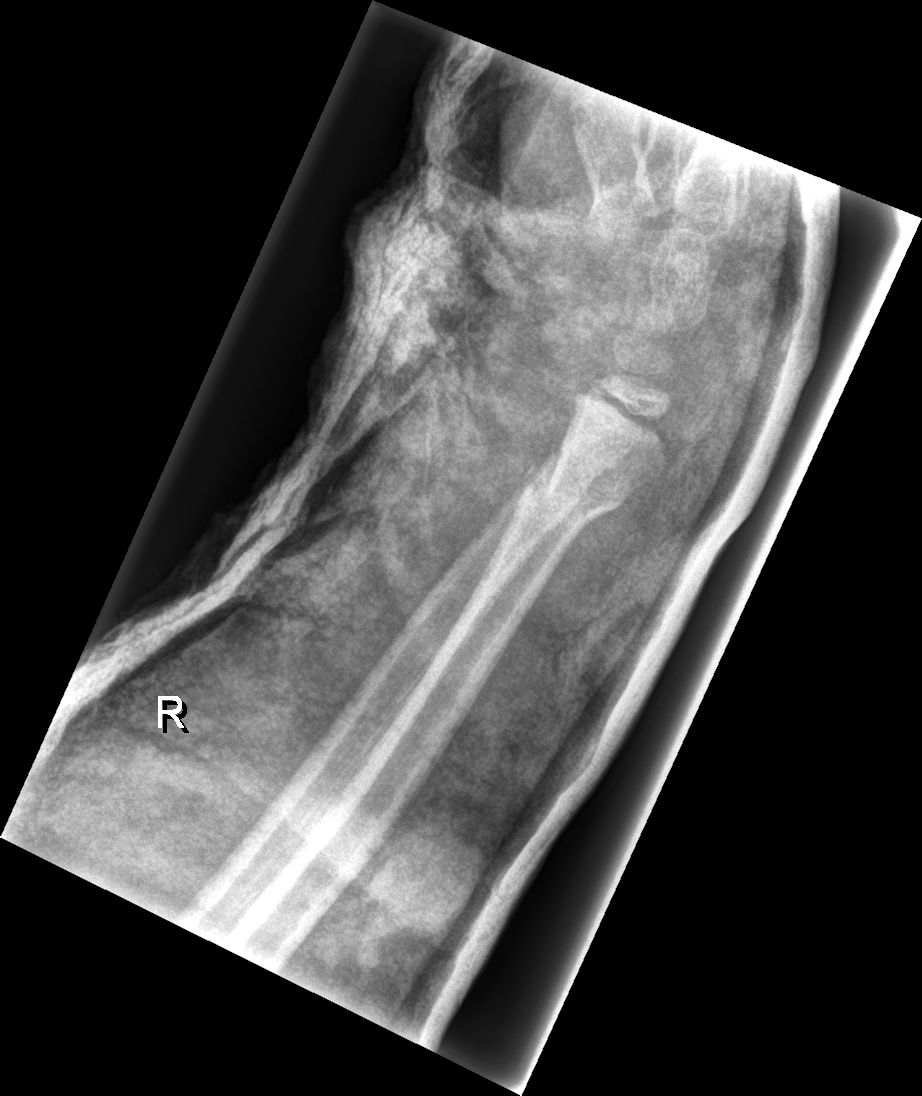
Rt plain radiograph of the wrist, lat projection, age 6.7 y, girl, subsequent exam, imaged through cast, 132.8 mm image width, 922x1096
AO/OTA classification: 23-M/3.1.
Fracture identified at 514 448 627 541.